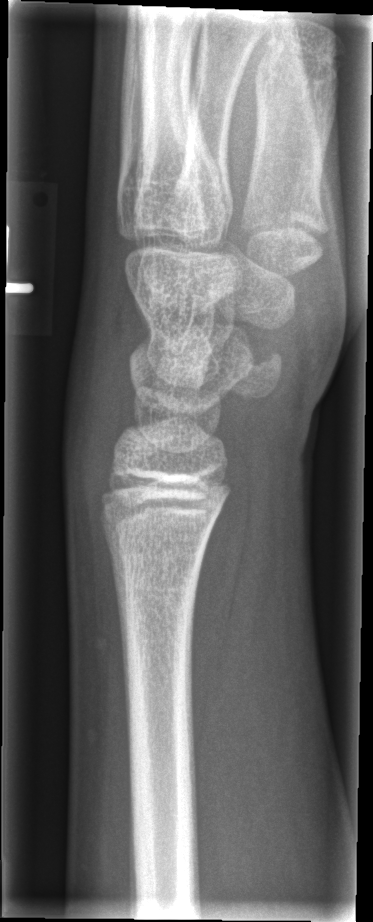 Lt wrist plain film | lat | male, 11.9 yo:
fracture: none labeled